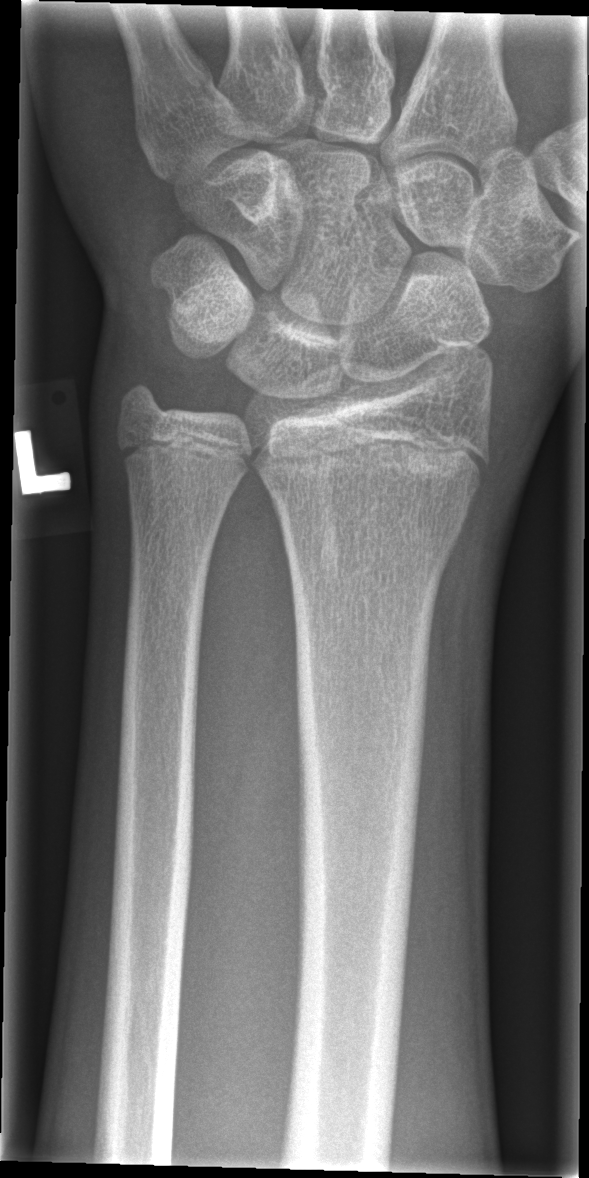
AP projection; left wrist XR
Q: Locate any fractures.
A: No Fx annotated